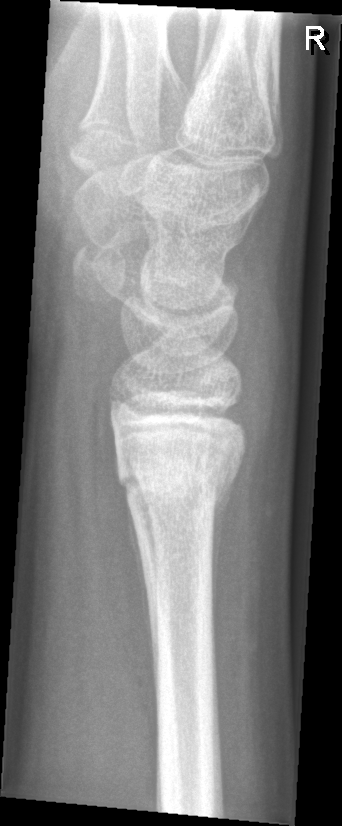

Lateral, Rt wrist XR, male, 12.9 yo, 342x826
Fracture classified AO/OTA 23r-M/3.1; 23u-E/7.
Two periosteal new bone at [x1=125, y1=493, x2=159, y2=700], [x1=209, y1=460, x2=240, y2=649].
One Fx at [x1=112, y1=444, x2=243, y2=518].